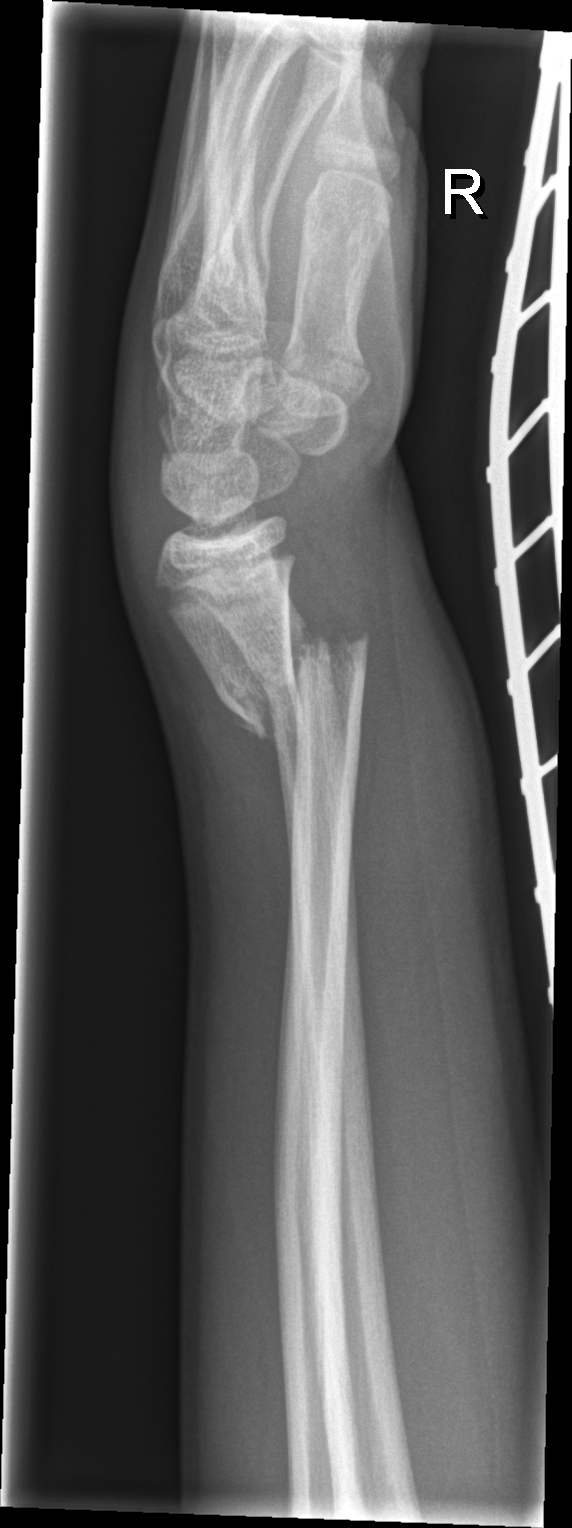 R wrist XR | lateral | image 82.4 mm wide.
• Metallic implant identified at (left=493, top=32, right=572, bottom=1004).
• Fx — (left=217, top=620, right=372, bottom=746).
• Fracture classified AO/OTA 23-M/3.1.